Lateral view, L plain radiograph of the wrist, follow-up study, imaged through cast.
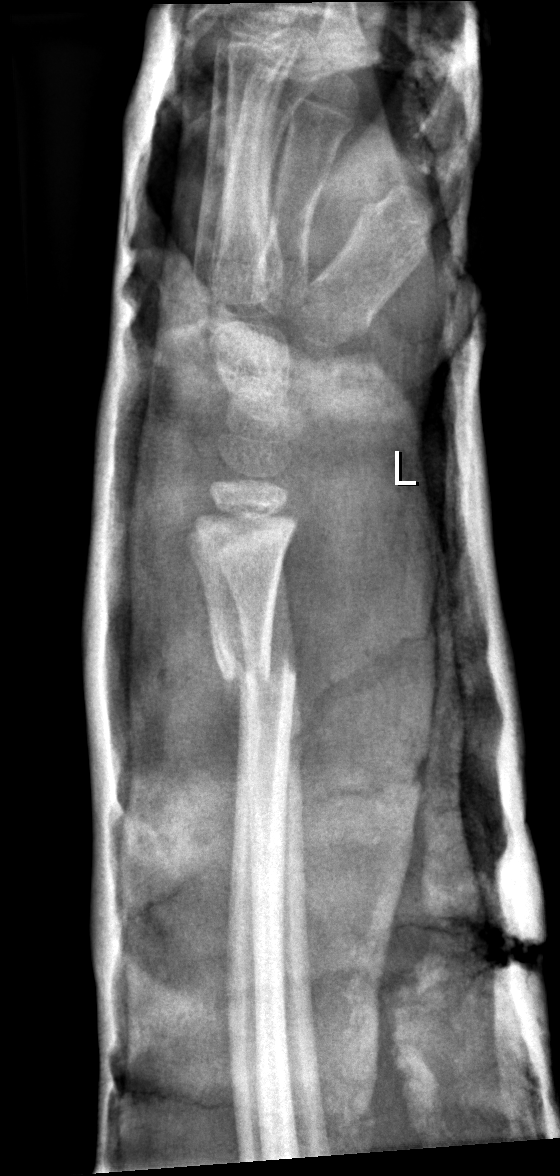
(boxes as x1,y1,x2,y2 (top-left / bottom-right, pixel units))
Bone fracture = 1 @ bbox(206, 627, 302, 694)